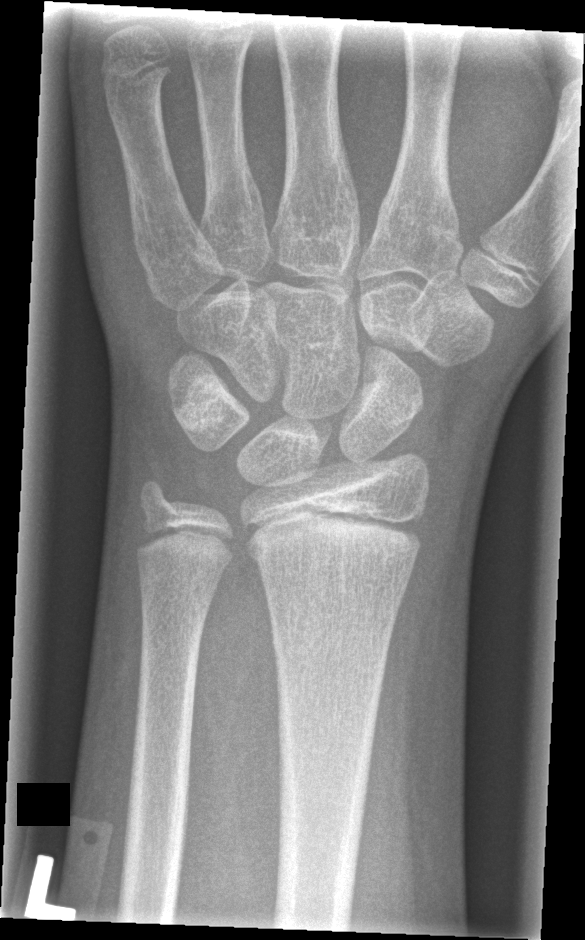
Frontal view | L wrist X-ray | pediatric patient (female, age 11.4)
Pixel coordinates, top-left origin, xyxy.
AO code 23r-M/2.1.
Fx: 266 611 393 687.